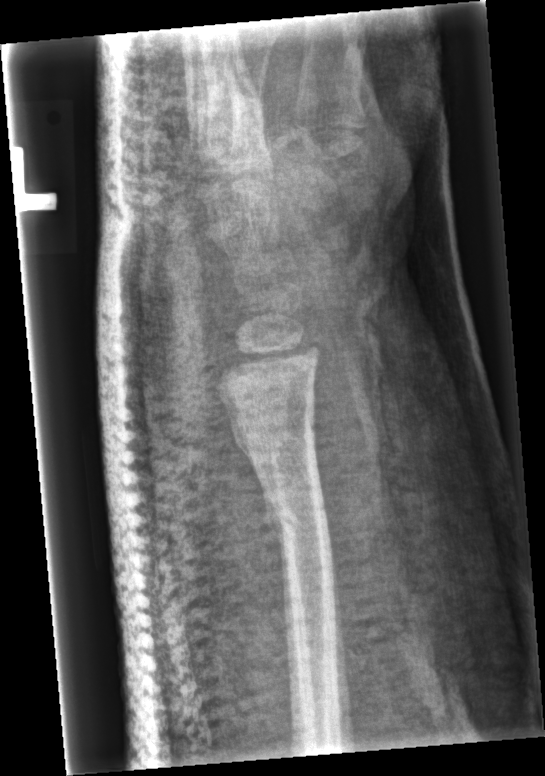

Lateral; left pediatric wrist radiograph —
(coordinates are [x1, y1, x2, y2] in image pixels)
Bone fracture: 230 425 335 542